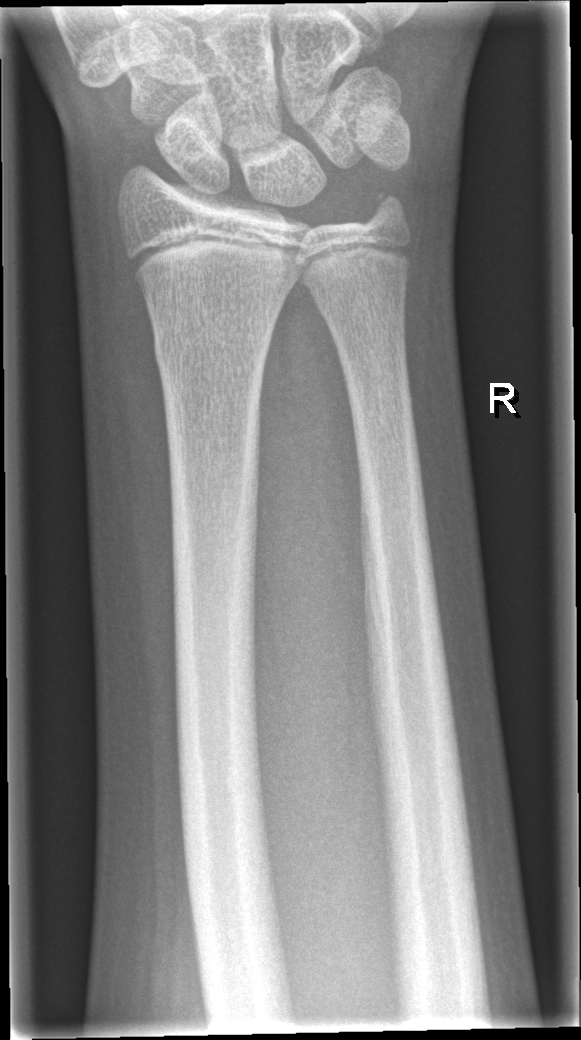 Frontal view; R wrist XR —
• Pixel coordinates, top-left origin, xyxy.
• Fx identified at 148,328,271,380
  356,181,419,242.